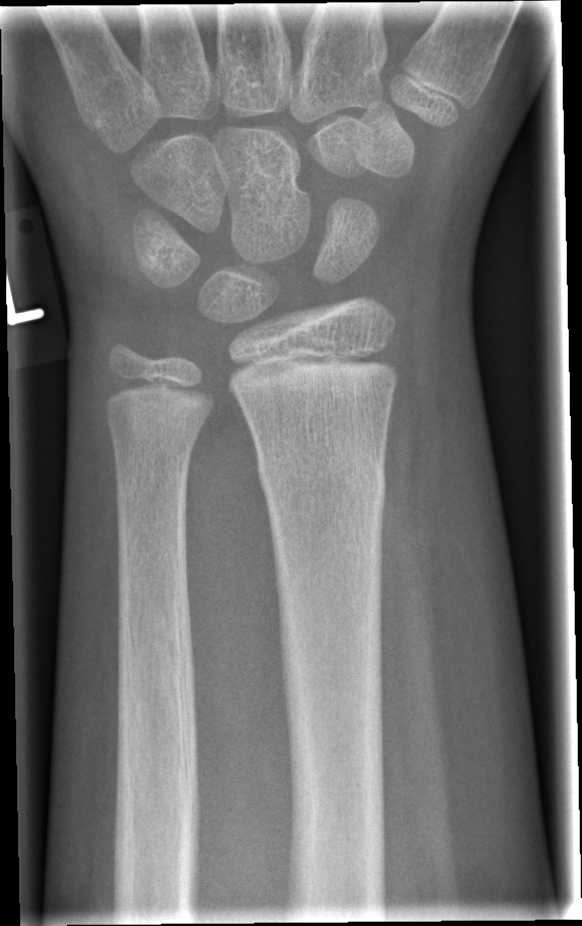

Left wrist pediatric wrist radiograph; PA projection; image size 582x926 —
(bounding boxes in image-pixel xyxy)
Fx: <255,436>-<391,518>